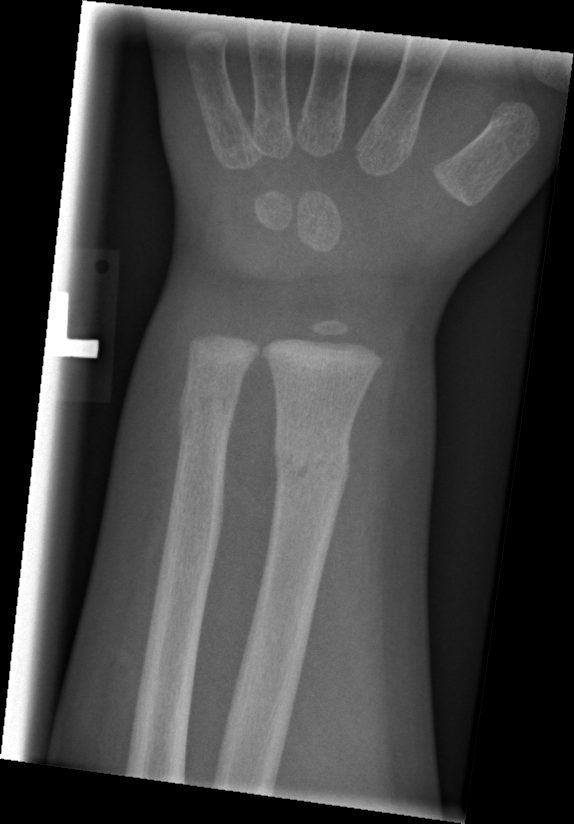
Left pediatric wrist radiograph; PA/AP; boy, 2 yo; Siemens —
Coordinates are [x1, y1, x2, y2] in image pixels. Fx — (265, 428, 353, 499), (179, 379, 238, 430).